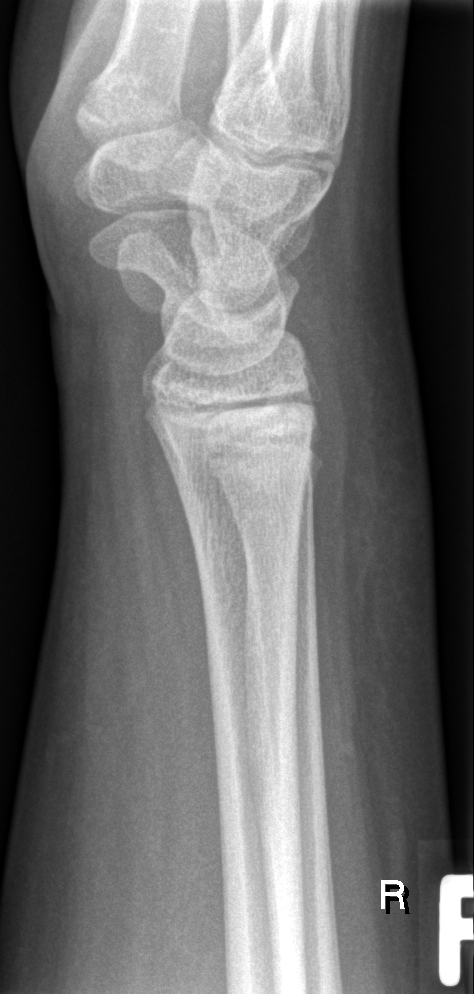 R wrist X-ray | lat | diagnosis uncertain.
bone fracture: none labeled